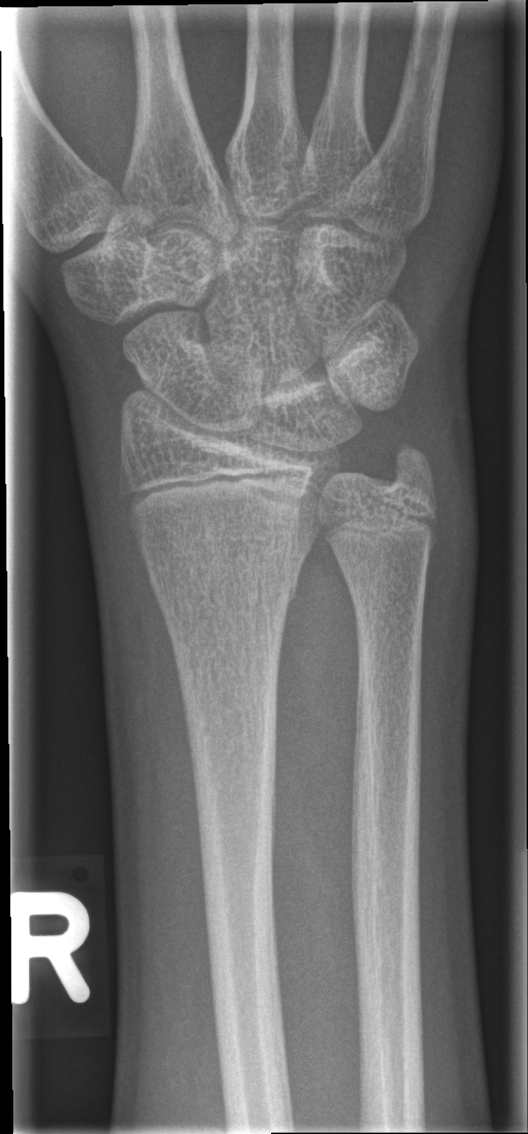 Rt wrist X-ray · frontal · 12.9-year-old female · image size 528x1134
{
  "ao": "23r-M/2.1",
  "fracture": "(left=148, top=561, right=306, bottom=629)"
}